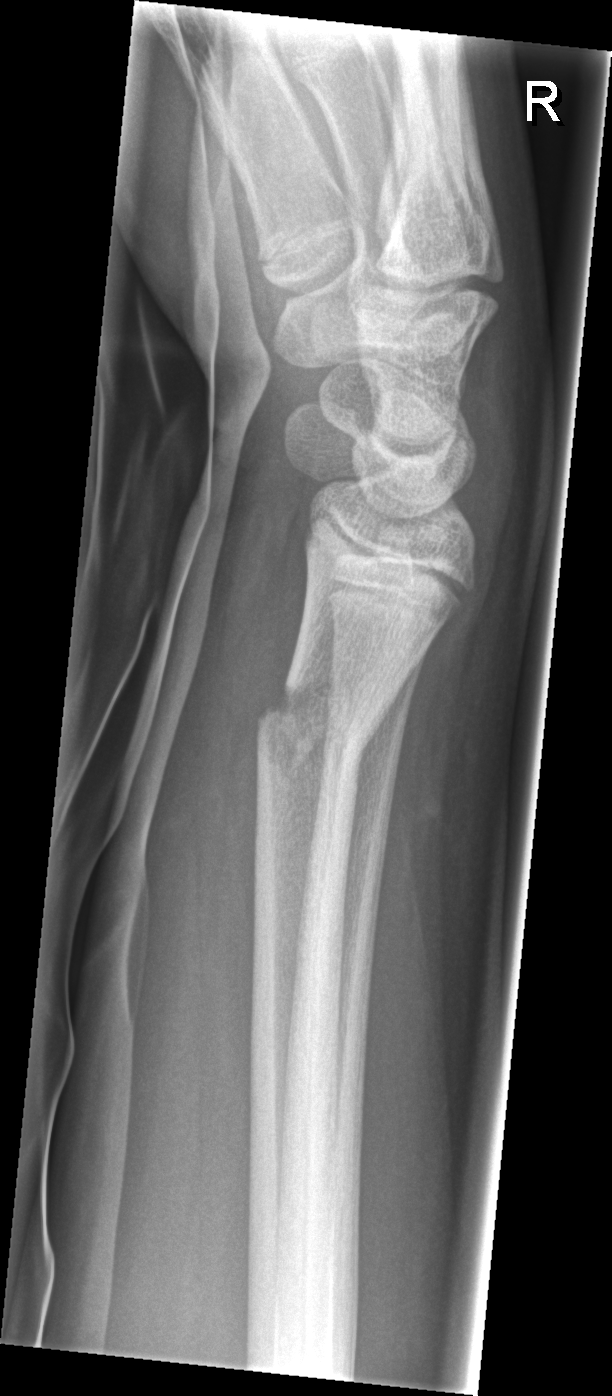 Rt wrist radiograph · lat · 14.1y M · index exam —
Bone fracture identified at [250, 665, 392, 785]. AO/OTA classification: 23r-M/3.1; 23u-E/7.